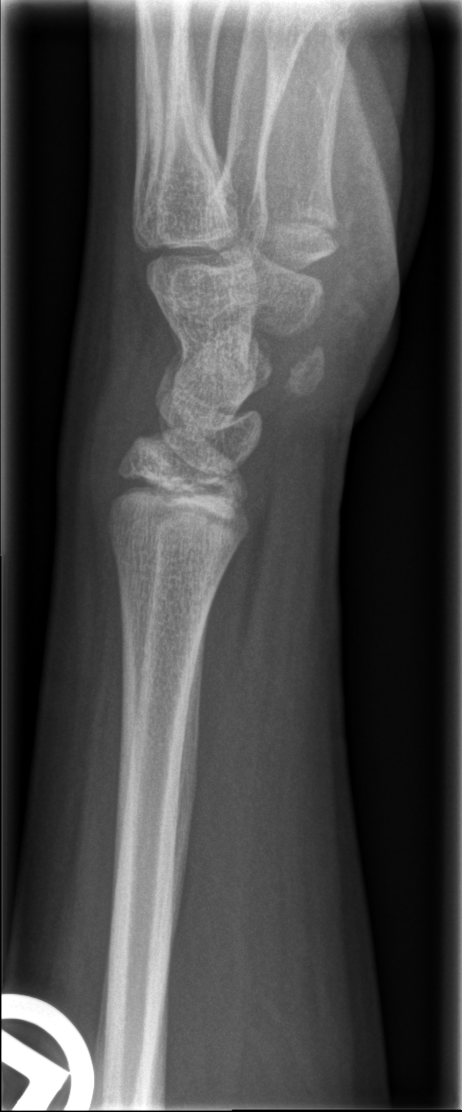
Lateral, Lt wrist radiograph, pediatric patient (boy, age 12.5), index exam
Fx: none labeled